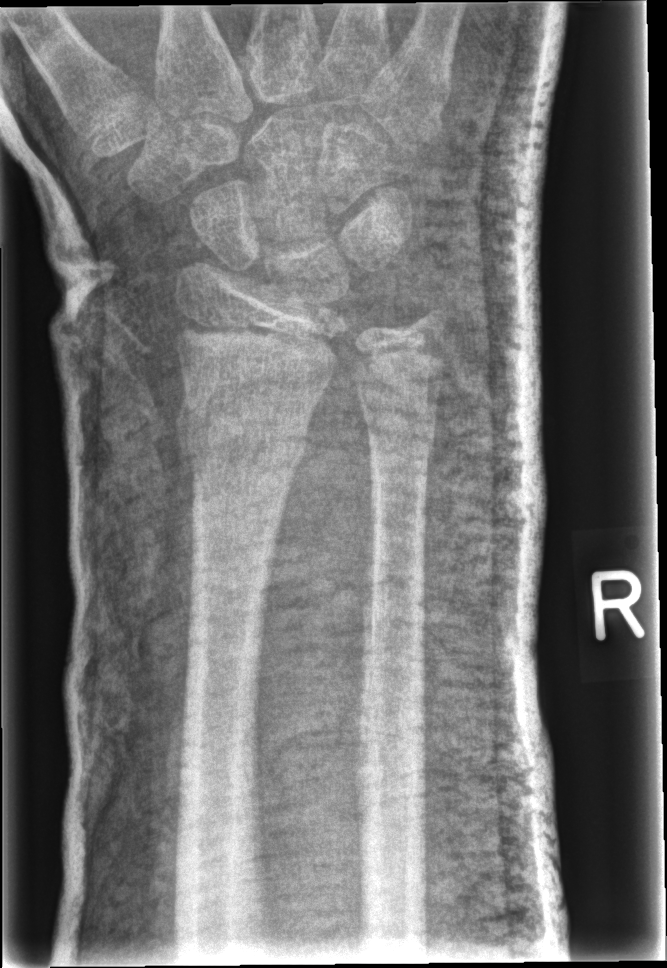 R wrist XR | frontal view | age 10.6 y, female | image size 667x968 —
AO classification: 23-M/2.1
fracture: [172, 384, 314, 473] [359, 408, 442, 469]